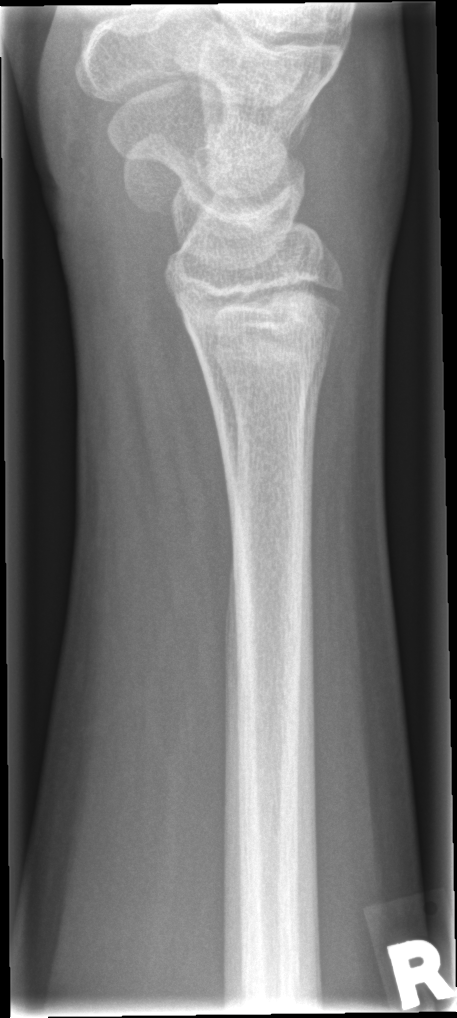 R plain radiograph of the wrist | lateral | pediatric patient (boy, age 14.8) | initial study.
FINDINGS — (coordinates are [x1, y1, x2, y2] in image pixels) Fracture classified AO/OTA 23r-M/2.1. Fx identified at [198, 335, 334, 403].